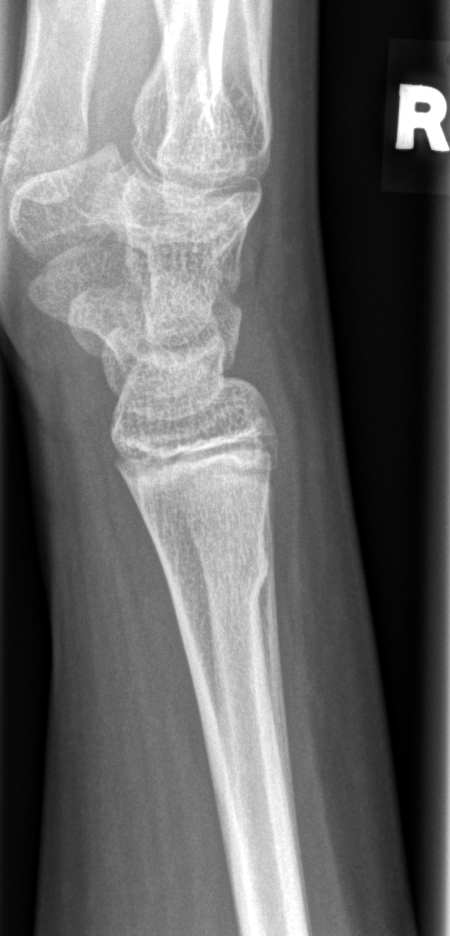
Lat projection | R wrist plain film | pediatric patient (male, age 14.1) | 450 x 936 px
Boxes as x1,y1,x2,y2 (top-left / bottom-right, pixel units). Bone fracture: [159, 536, 272, 609].